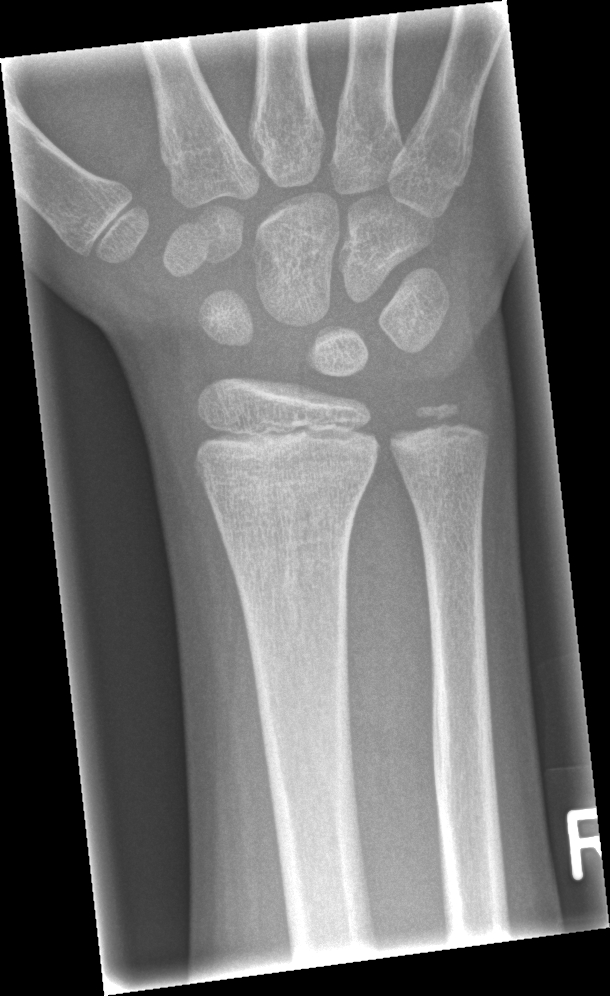

Frontal view · right pediatric wrist radiograph · age 10.2 y, male · index exam · image 87.8 mm wide · 610 by 996 pixels —
Q: Fracture present?
A: No fracture labeled